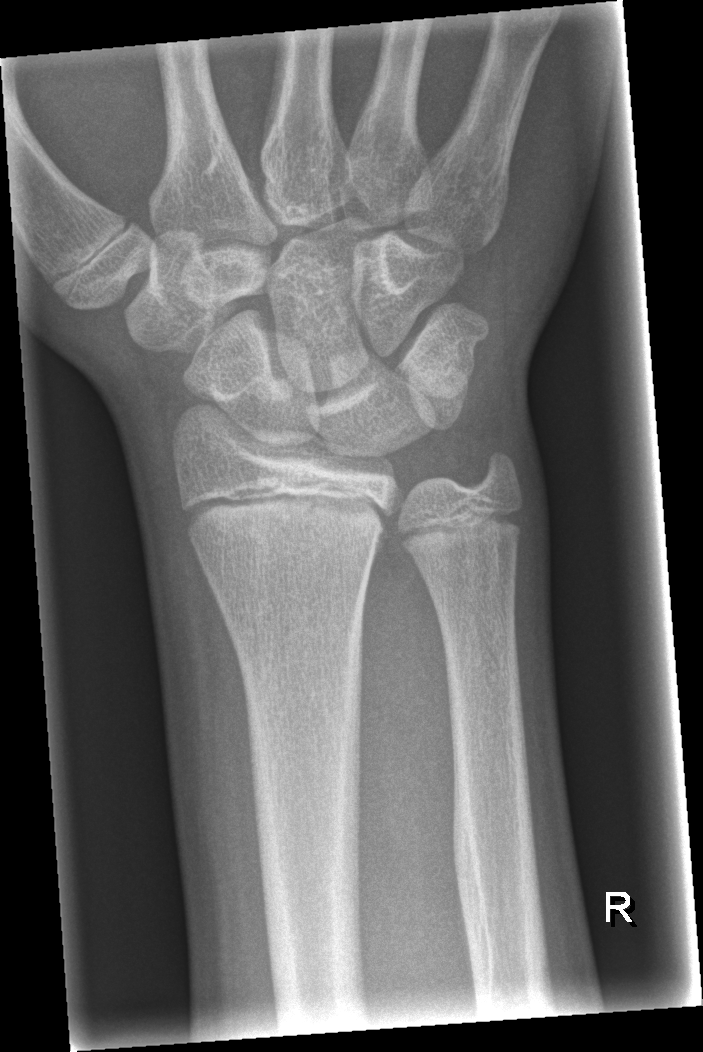 Rt wrist plain film | AP projection:
Fracture classified AO/OTA 23r-M/2.1.
Fracture present, though not clearly seen in this view.